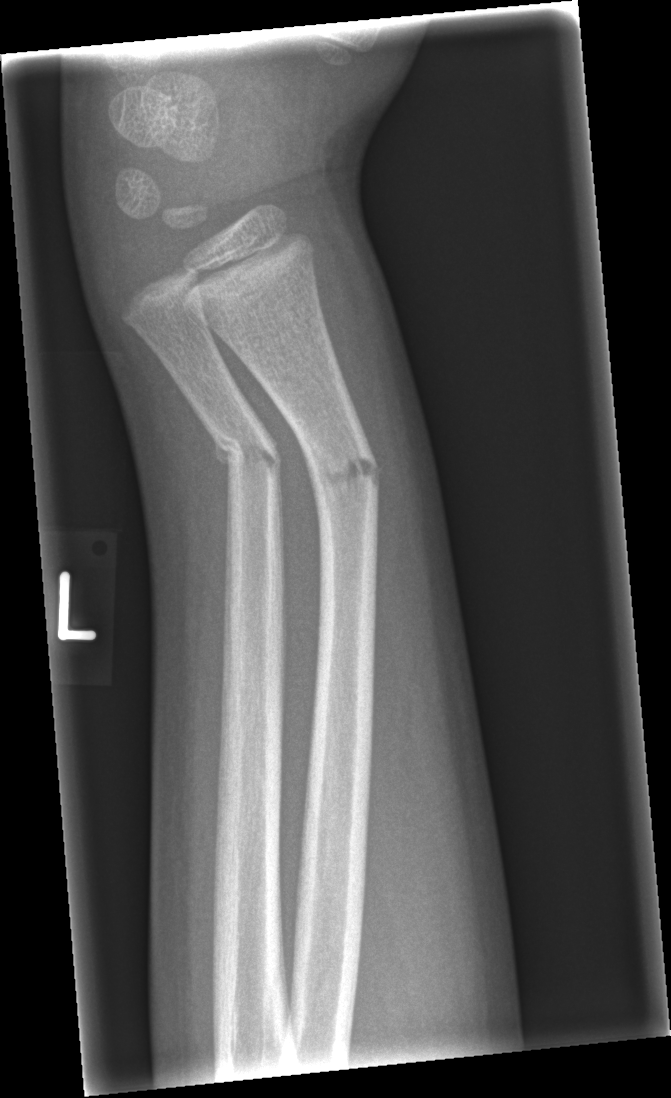 Left pediatric wrist radiograph, lat view, 6.1-year-old boy, 671 by 1098 pixels.
Fx = [x1=305, y1=441, x2=383, y2=506], [x1=207, y1=424, x2=286, y2=481]
AO/OTA = 22-D/2.1